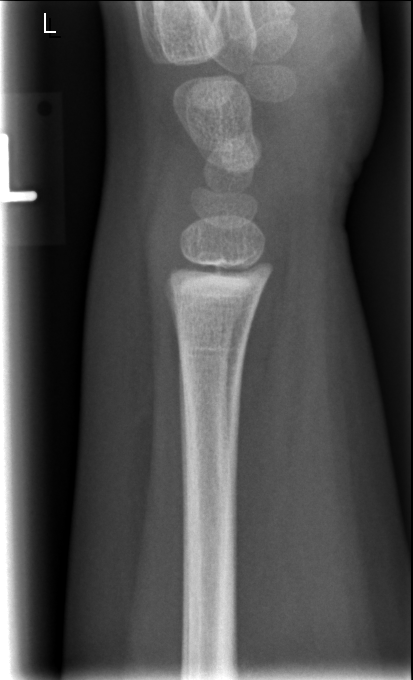

Lat, left wrist pediatric wrist radiograph, 59.5 mm image width.
{
  "fracture": "none labeled"
}